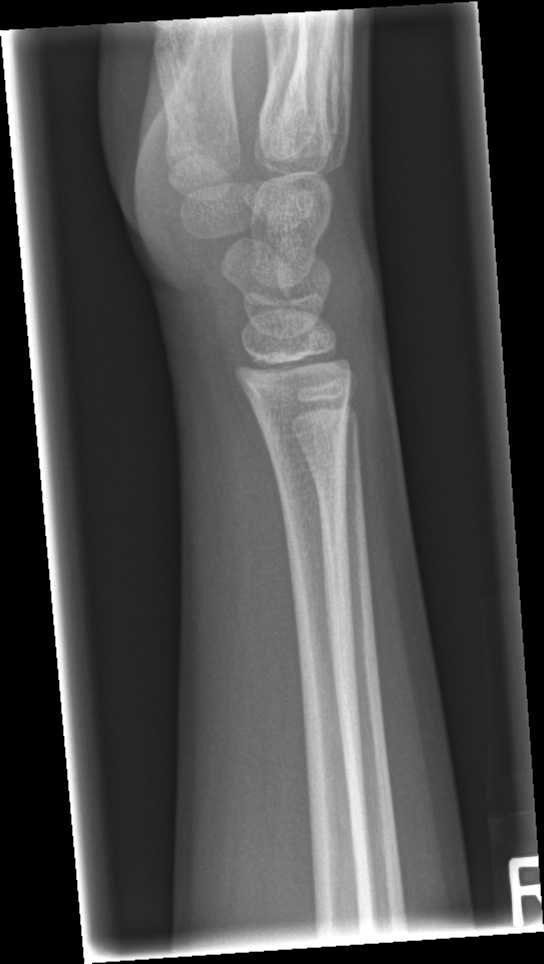

R wrist plain film, lateral, 8.2y F, presentation radiograph
fracture: none labeled